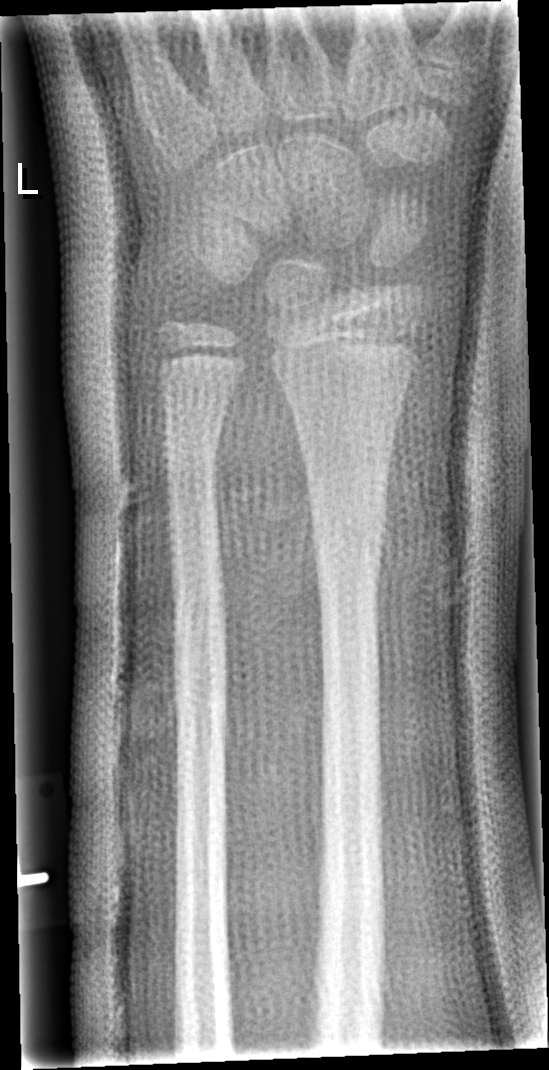
PA/AP · Lt wrist X-ray · girl, 8.6 yo · follow-up study · cast present:
{"fracture": "present but not clearly seen in this view"}